R plain radiograph of the wrist | posteroanterior projection | cast in situ | 74.9 mm image width
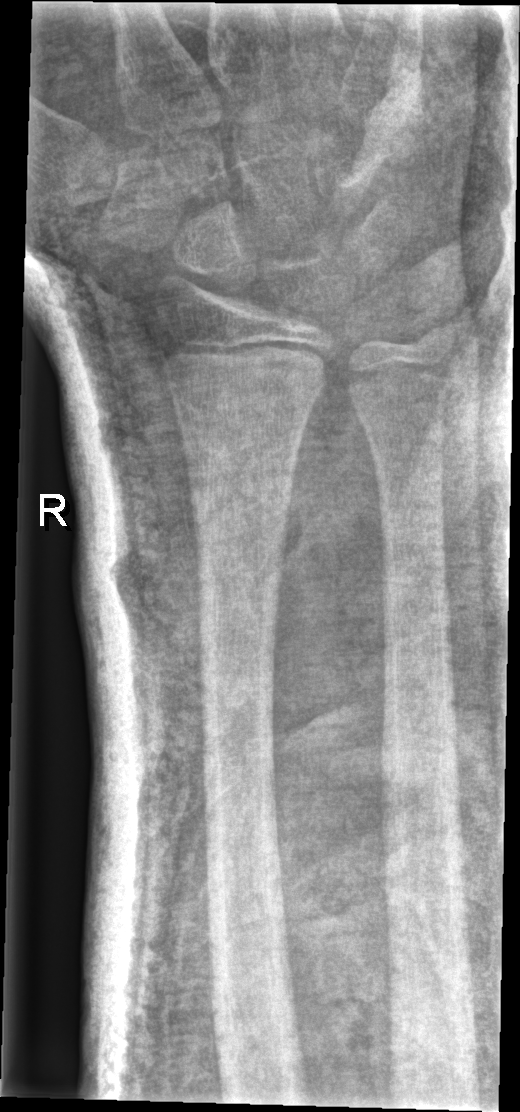

AO classification: 23r-M/3.1; 23u-E/7
Bone fracture: 1 @ 185,466,297,553